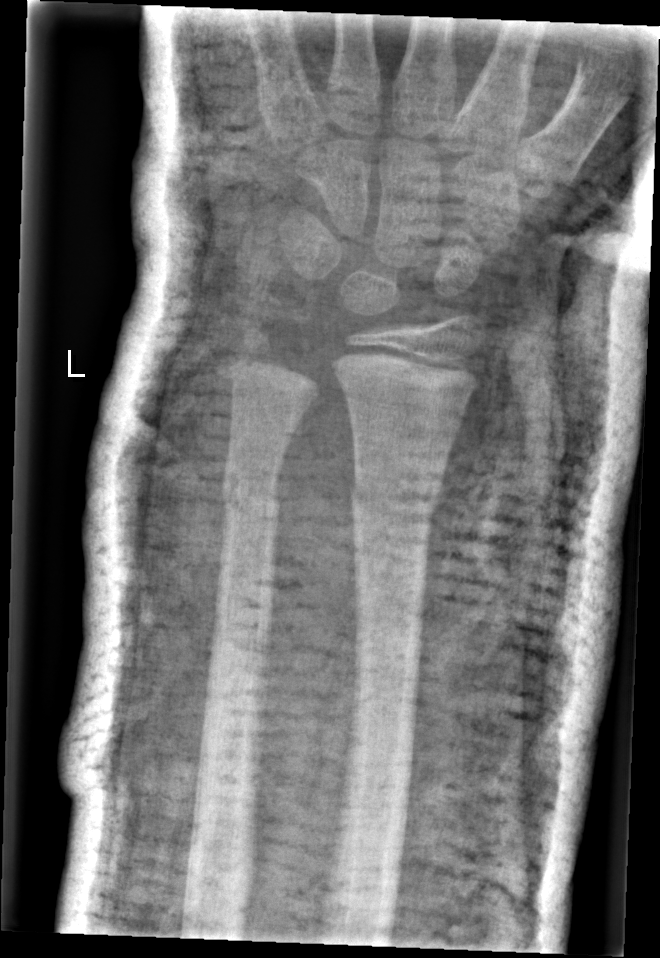 L pediatric wrist radiograph · AP projection · in cast:
• Fx identified at <344,459>-<446,523>, <220,466>-<284,529>.